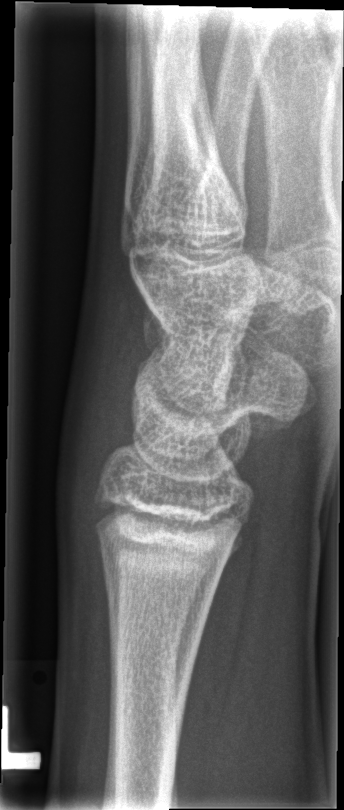
Left wrist pediatric wrist radiograph, lat view, detector: Siemens, 344 x 810 px
fracture = none labeled